L wrist X-ray · lat · age 8.8 y, female · image size 480x1008.

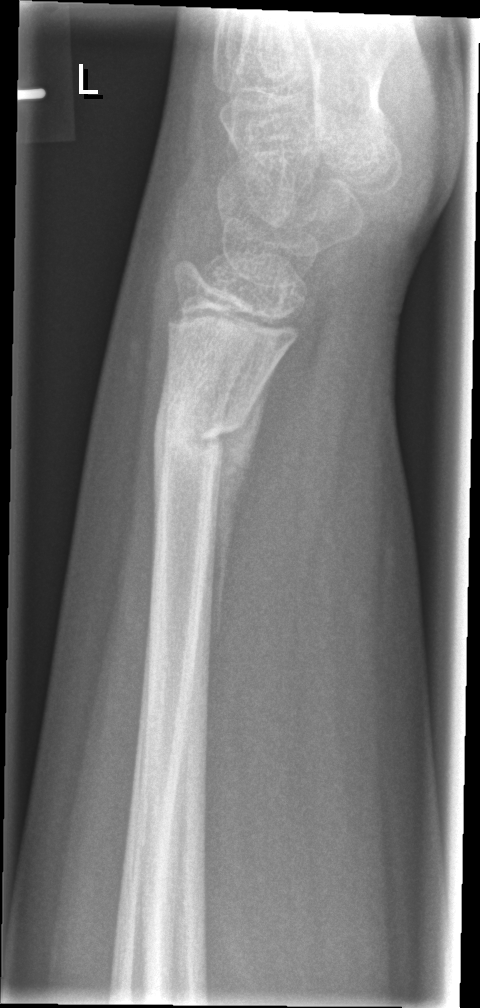 • Coordinates are [x1, y1, x2, y2] in image pixels.
• Fracture identified at 148,395,254,472.
• Periosteal reaction — 205,387,260,648.
• AO code 23-M/2.1.
• Osteopenia.